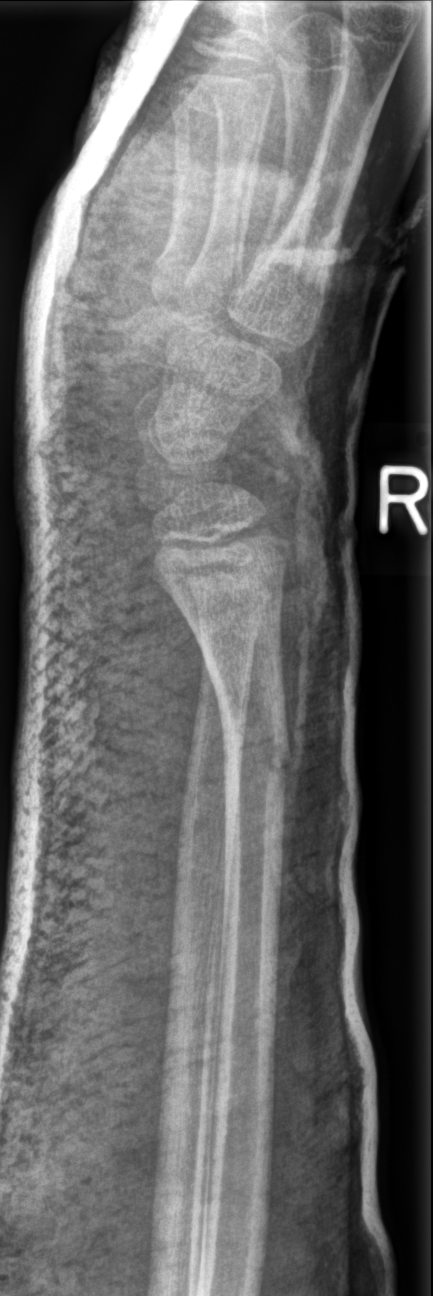

Right wrist radiograph, lat projection, imaged through cast —
(bounding boxes in image-pixel xyxy)
Q: Locate any fractures.
A: Bone fracture: 217 702 292 789